Left wrist pediatric wrist radiograph · lat · 11.1-year-old boy · 454 x 601 px 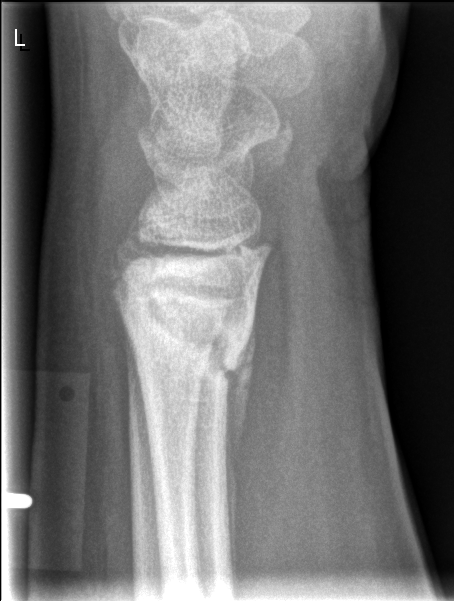

Fx = 112 263 257 390
Osteopenia = present
Periosteal thickening = 221 309 258 595